L wrist XR; PA projection; boy, 16.5 yo; image 137.7 mm wide.

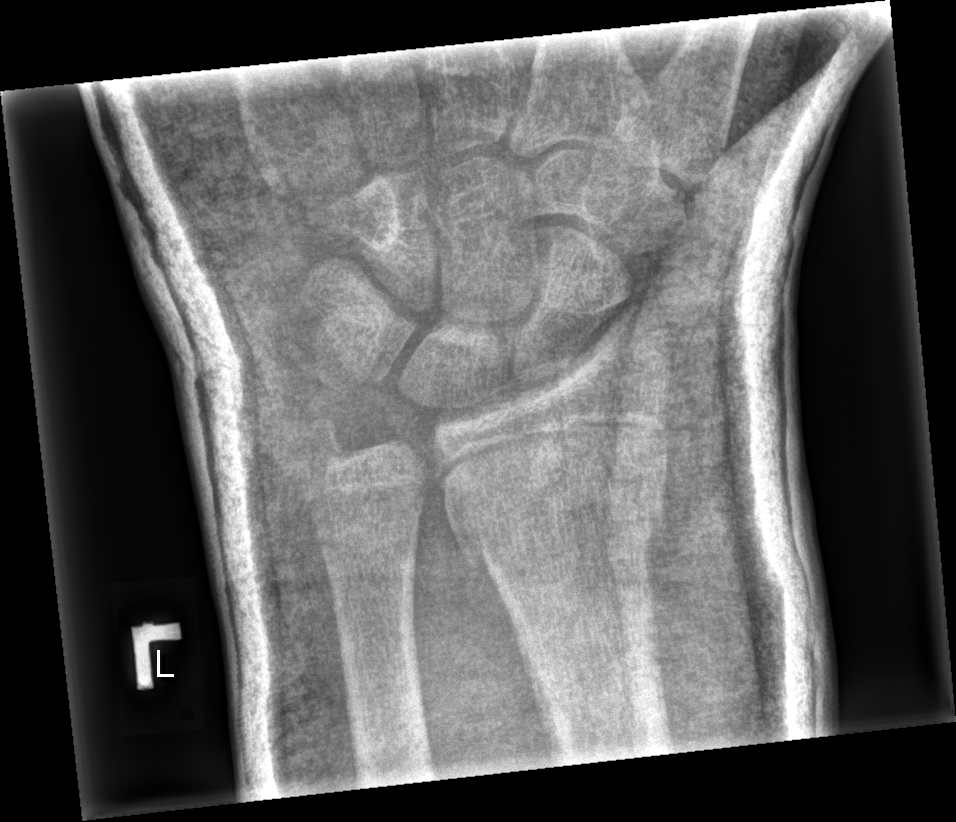
Bounding boxes in image-pixel xyxy.
Two fractures at 440,458,670,573 | 295,412,358,487.